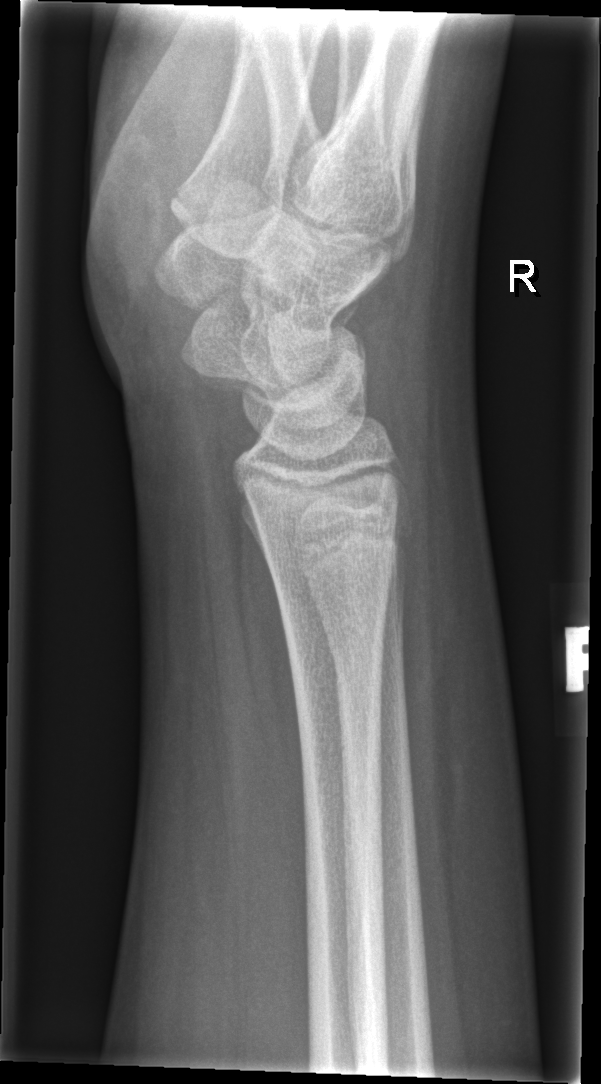

R wrist X-ray · lat view · detector: Siemens.
Findings: No Fx annotated.